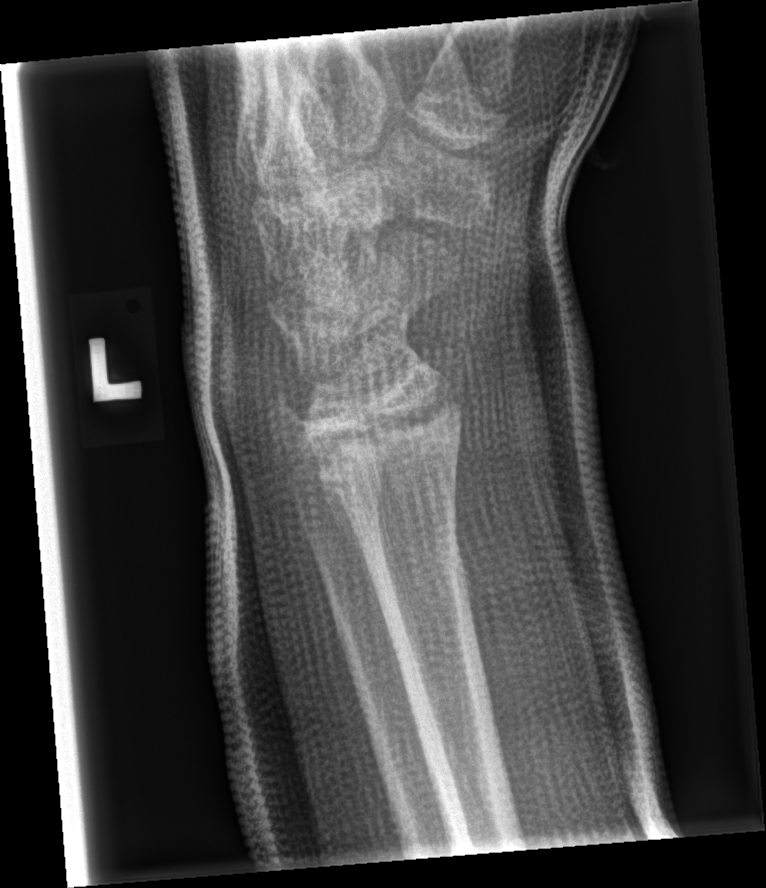

Lateral view; L wrist X-ray; in cast.
{
  "_coords": "pixel coordinates, top-left origin, xyxy",
  "ao": "23r-E/2.1; 23u-E/7",
  "periostealreaction": "316,458,383,616",
  "fracture": "1 @ 298,393,467,495"
}